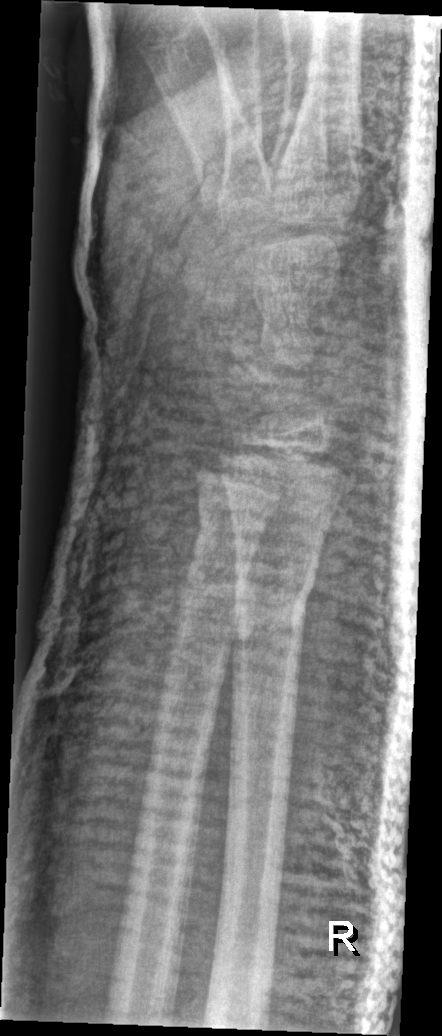

Right wrist X-ray · lateral view · age 6.9 y, male · follow-up study · cast in situ · image width 63.6 mm
(bounding boxes in image-pixel xyxy)
AO classification = 23r-M/3.1; 23u-M/2.1
Fracture = [x1=230, y1=556, x2=320, y2=639], [x1=192, y1=510, x2=264, y2=560]